Left pediatric wrist radiograph; lateral projection; acquired on Siemens; 634 by 1110 pixels — 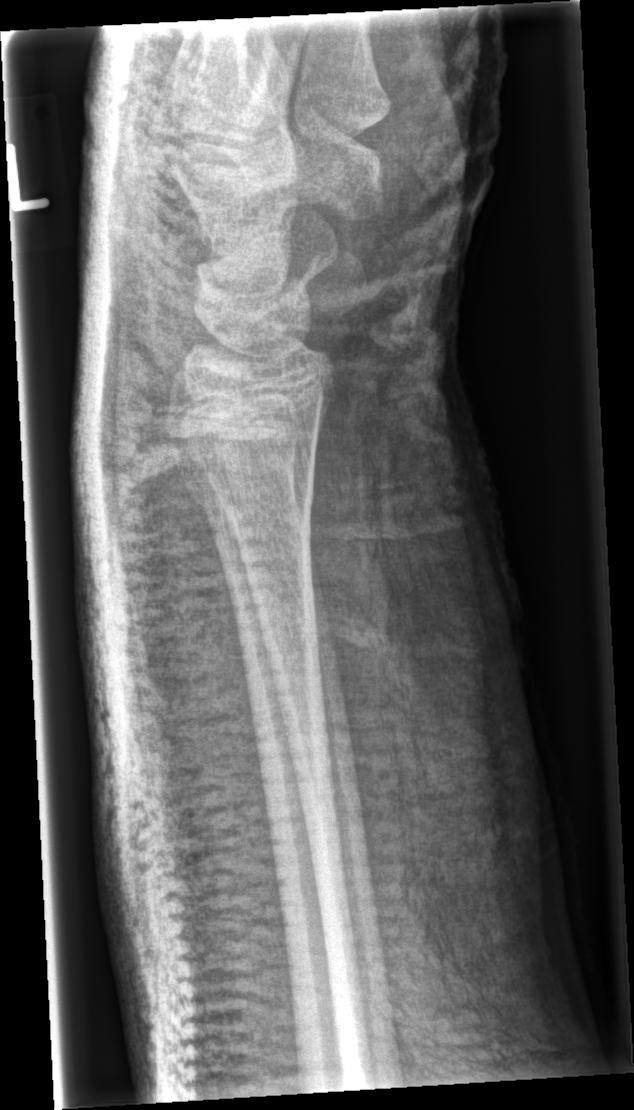

One Fx at [x1=173, y1=442, x2=320, y2=533].
AO code 23r-M/2.1.